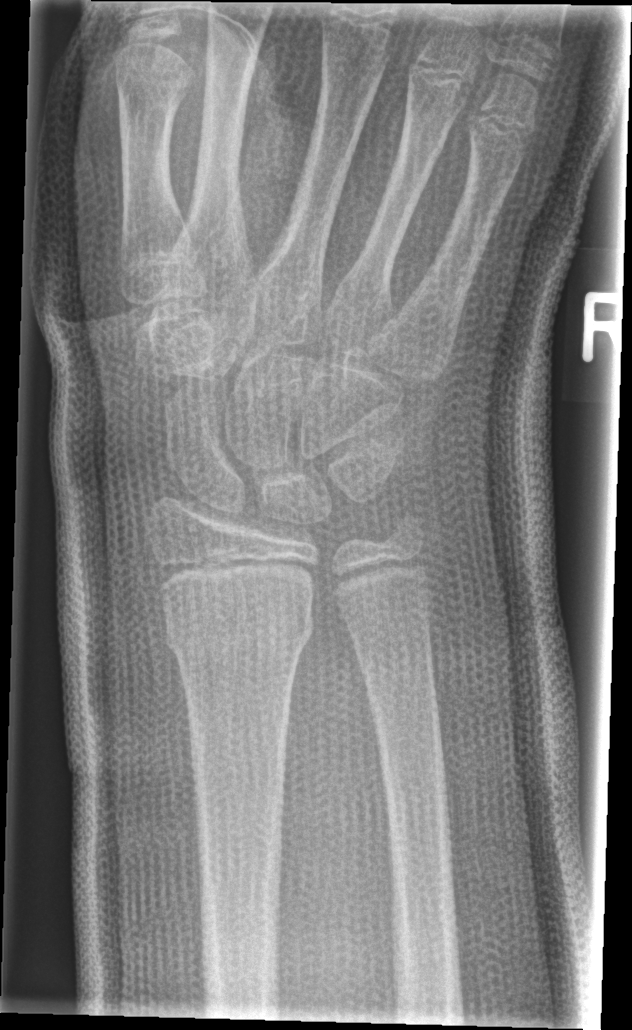

PA/AP; right wrist pediatric wrist radiograph; pediatric patient (girl, age 10.2); in cast
FINDINGS: (pixel coordinates, top-left origin, xyxy) Fracture identified at (left=152, top=580, right=327, bottom=666); (left=383, top=509, right=433, bottom=555).